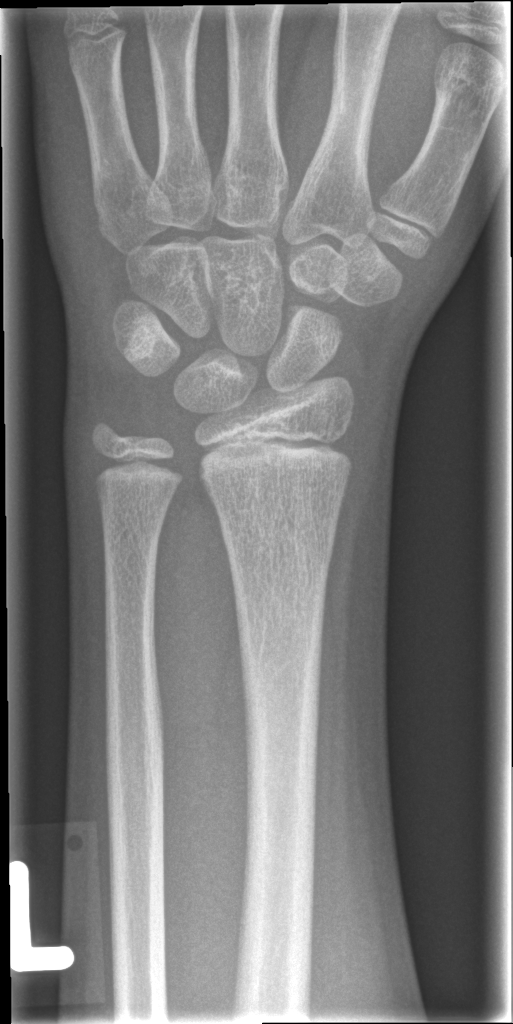 Posteroanterior; L plain radiograph of the wrist; acquired on Siemens.
AO code: 23r-M/2.1
Fracture: present but not clearly seen in this view